Lat projection · L plain radiograph of the wrist · 4.7-year-old girl · follow-up · in cast · image 75.3 mm wide. 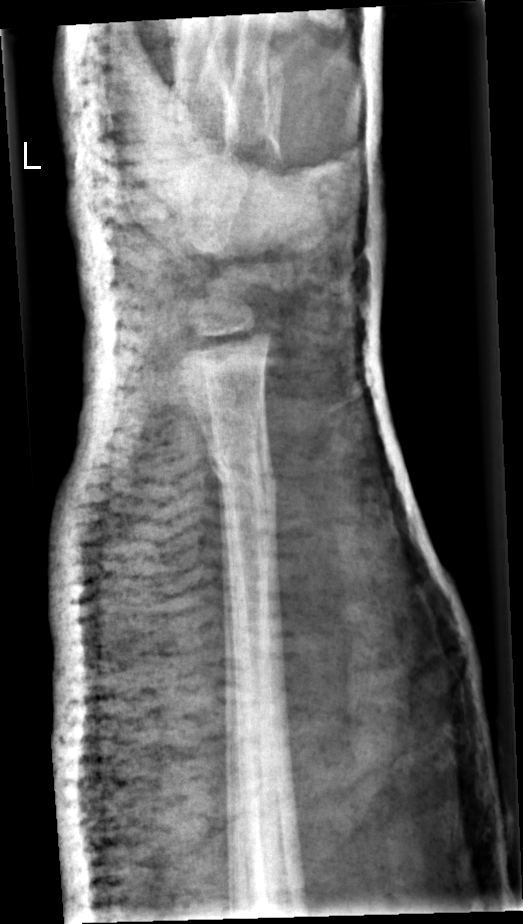 (boxes as x1,y1,x2,y2 (top-left / bottom-right, pixel units))
Fracture: 203 450 282 497
AO classification: 23r-M/3.1